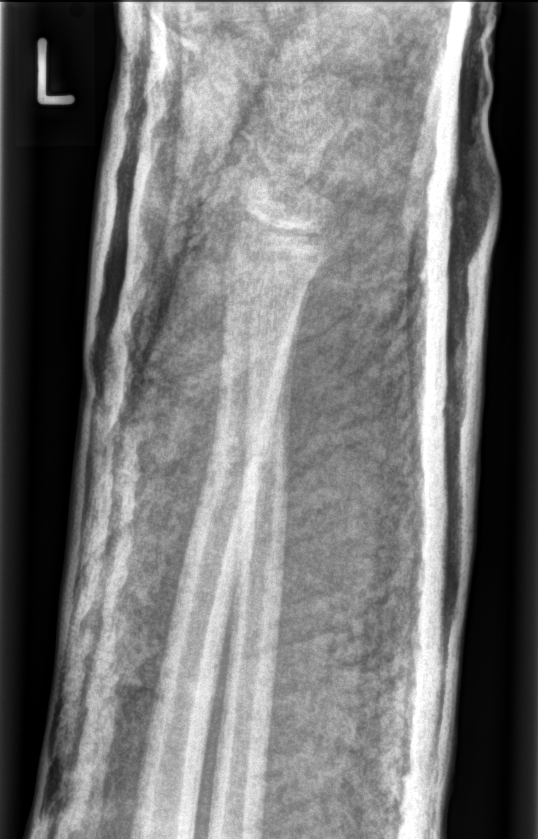

Lat projection | L wrist XR | girl, 8.7 yo | follow-up study | image size 538x839 —
One fracture at (left=203, top=411, right=280, bottom=484). Fracture classified AO/OTA 22r-D/2.1.